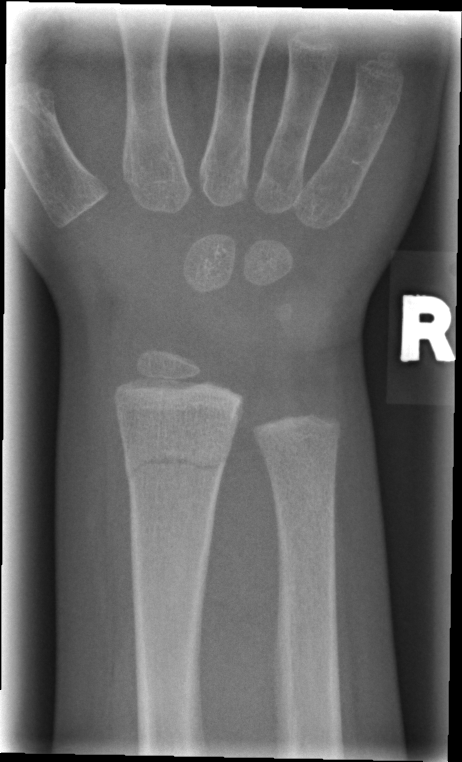

R wrist XR | posteroanterior view | index exam.
Bone fracture — bbox(121, 439, 232, 486).